R plain radiograph of the wrist, lateral, age 4.4 y, female, acquired on Siemens.
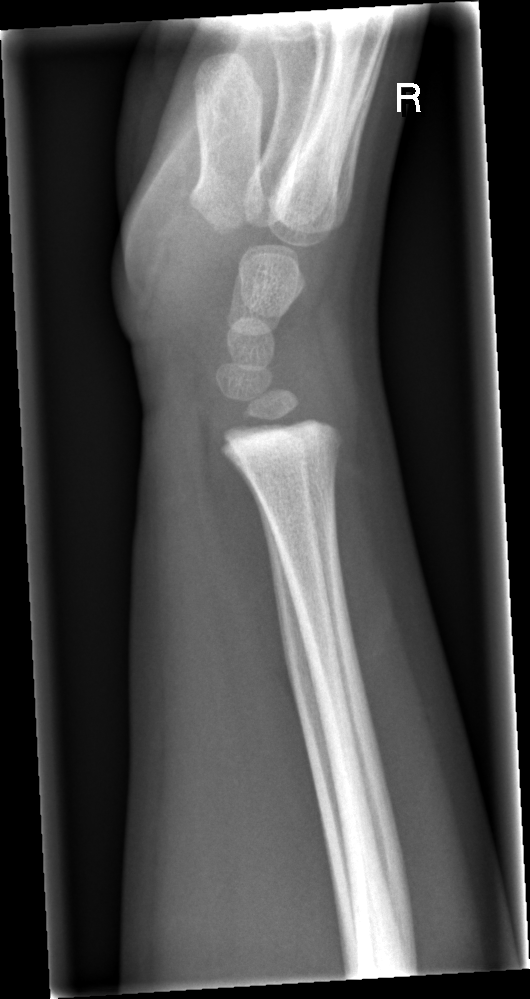
FINDINGS — No fracture labeled.